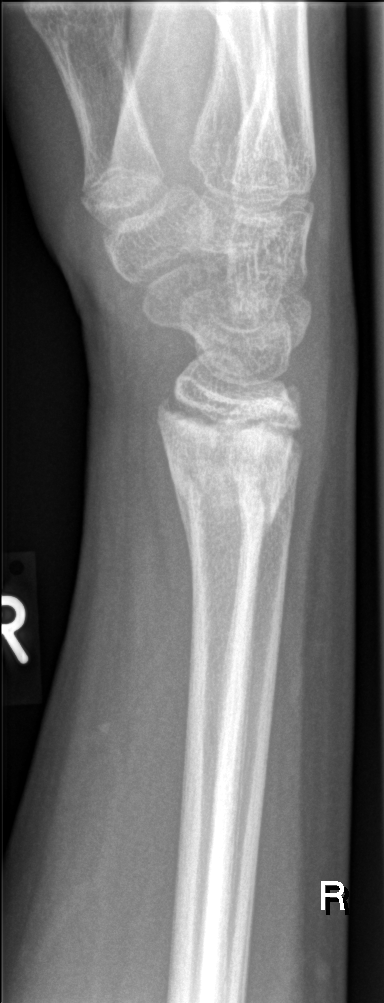 R wrist XR; lateral projection; acquired on Siemens; 384x1003:
AO code: 23r-E/2.1; 23u-M/2.1; 23u-E/7
periosteal reaction: 172 477 193 572
bone fracture: 1 @ 151 395 307 536